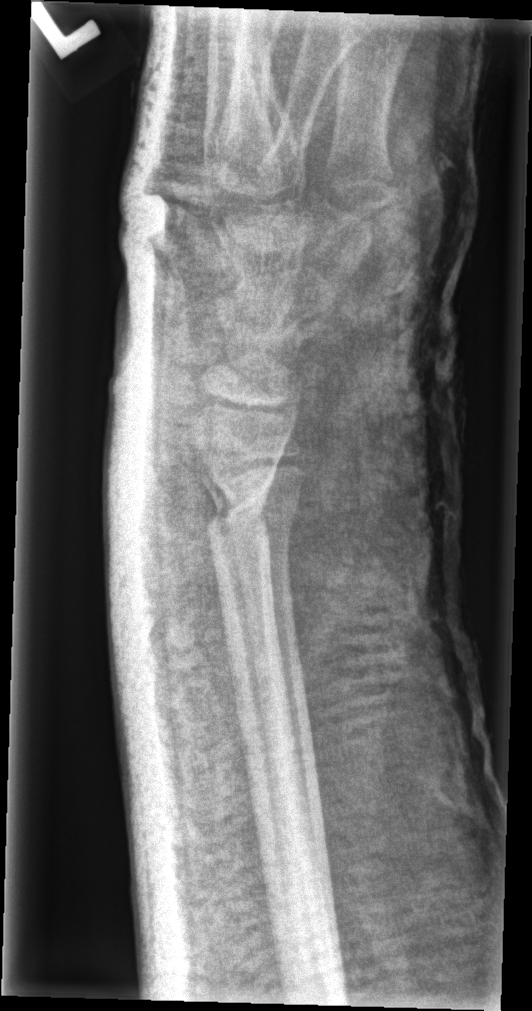 L plain radiograph of the wrist, lat, age 9.9 y, female, in cast, image width 76.6 mm, 532 x 1011 px
  ao: 23r-M/3.1; 23u-M/2.1
  fracture: [194, 459, 280, 550]; [227, 489, 304, 555]